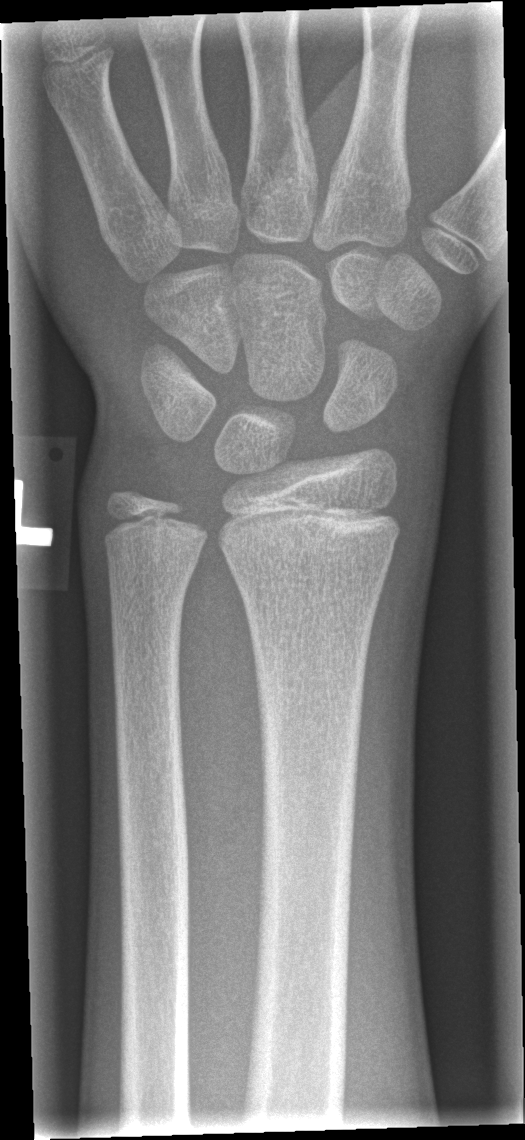

Frontal projection, Lt pediatric wrist radiograph.
fracture: present but not clearly seen in this view
ao: 23r-M/2.1